Left pediatric wrist radiograph; posteroanterior view; age 13.6 y, boy; 82.4 mm image width; 572 x 968 px
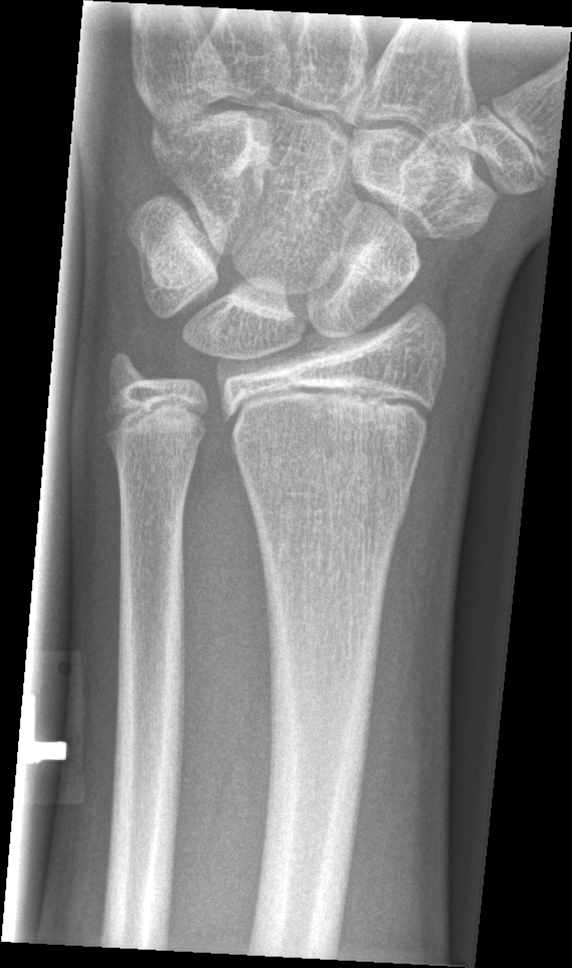

  fracture: present but not clearly seen in this view